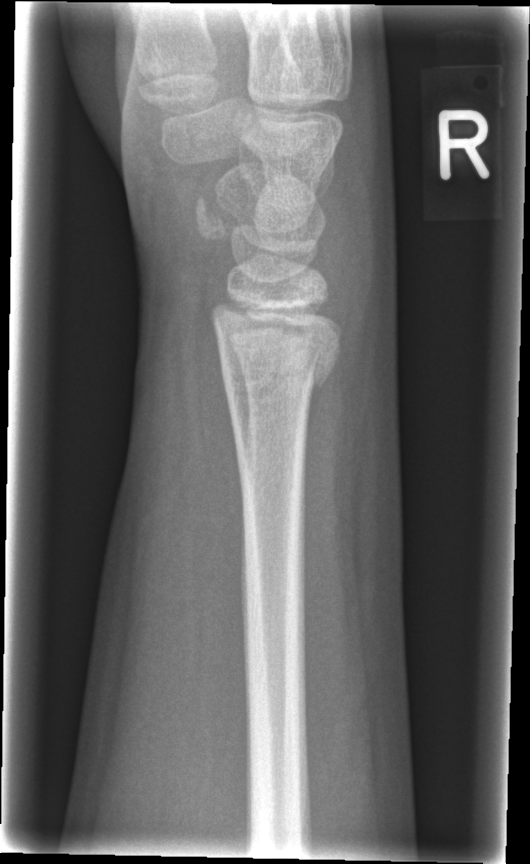 Lat view; R wrist plain film; 8.8-year-old girl:
Findings: Fx identified at [x1=215, y1=324, x2=345, y2=401]. AO code 23r-M/3.1.